Lat; Lt wrist plain film; 12.6y F; 439 x 1078 px.
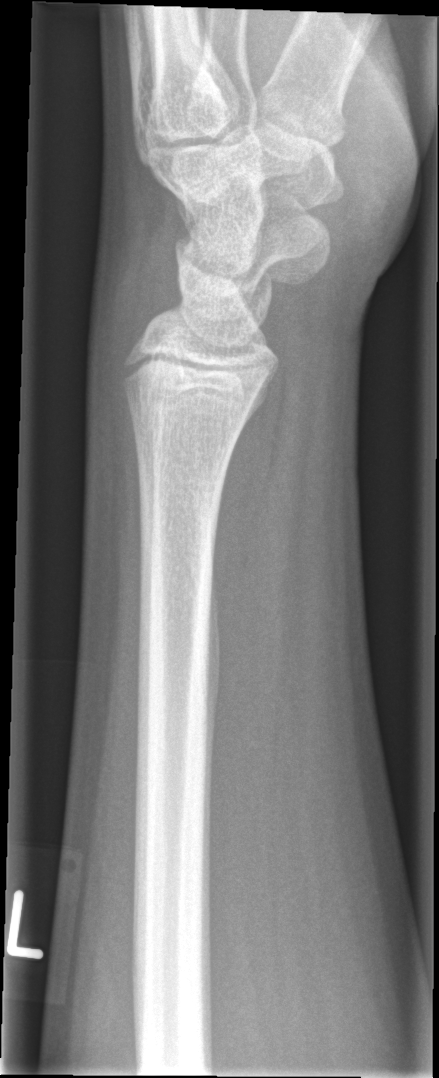
Fx: none labeled